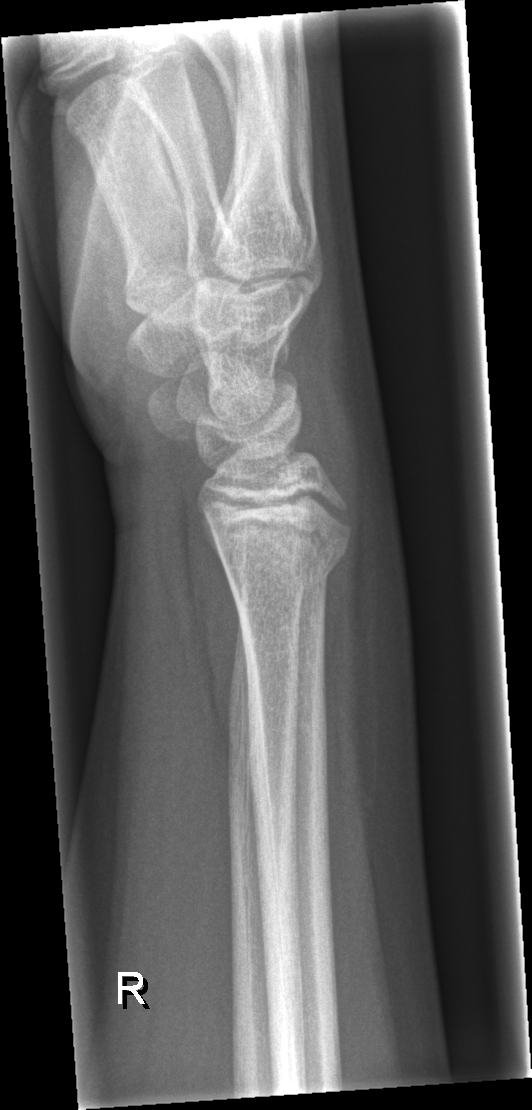
Wrist X-ray · lat projection · female, 10.8 yo · presentation radiograph.
(pixel coordinates, top-left origin, xyxy)
Fracture = [x1=214, y1=528, x2=350, y2=596]
AO classification = 23r-M/2.1